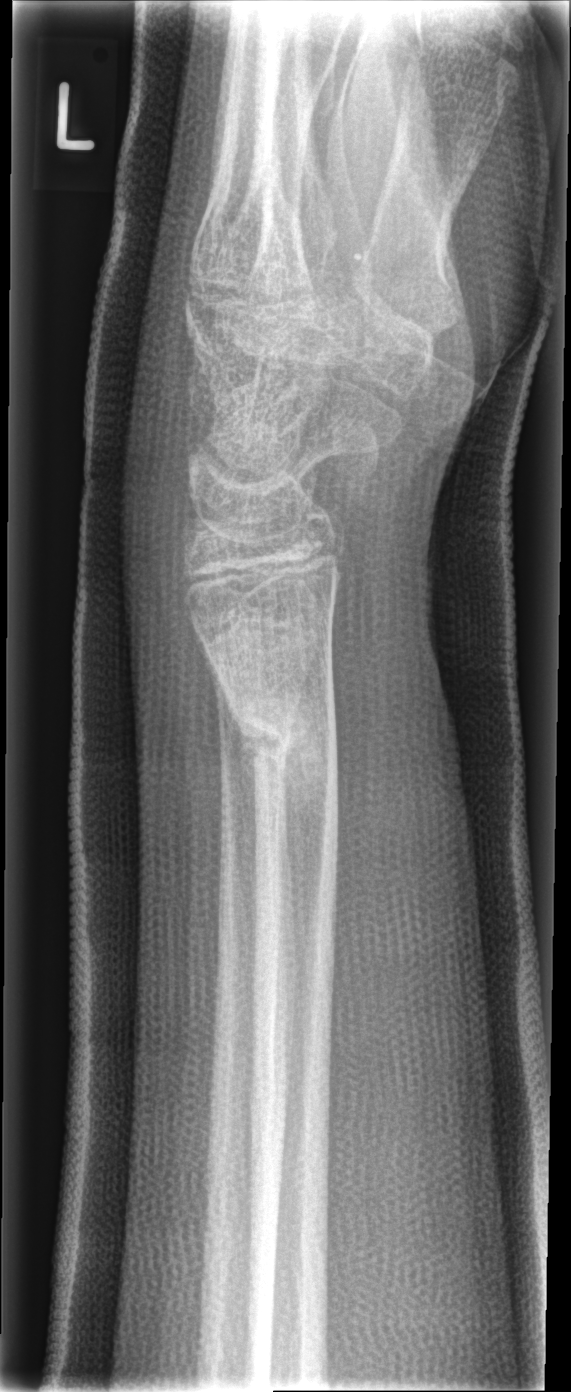

Left wrist X-ray, lat projection, 14-year-old boy, subsequent exam, in cast, detector: Siemens, image width 82.2 mm:
Fracture = 1 @ (223, 675, 346, 796)